PA view, L pediatric wrist radiograph, 10-year-old female 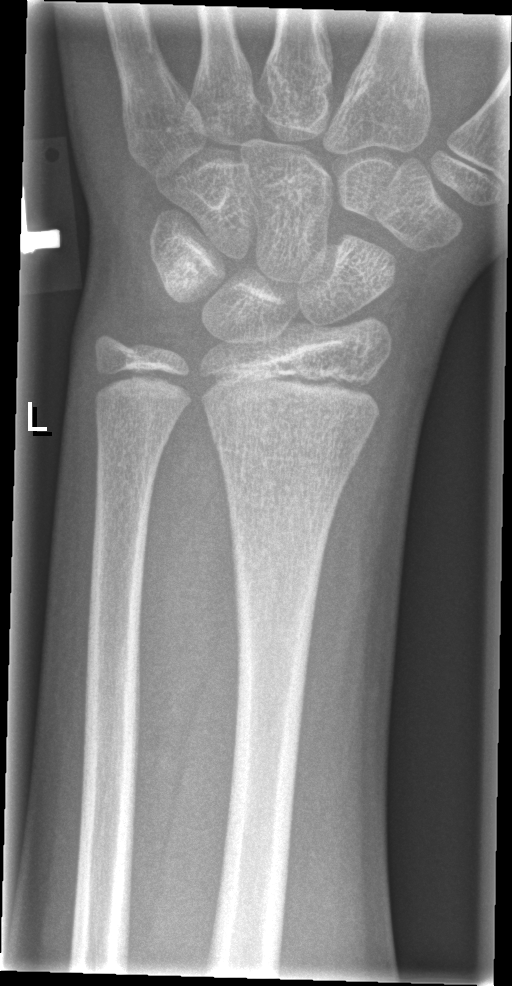
{
  "fracture": "present but not clearly seen in this view",
  "ao": "23r-M/2.1"
}